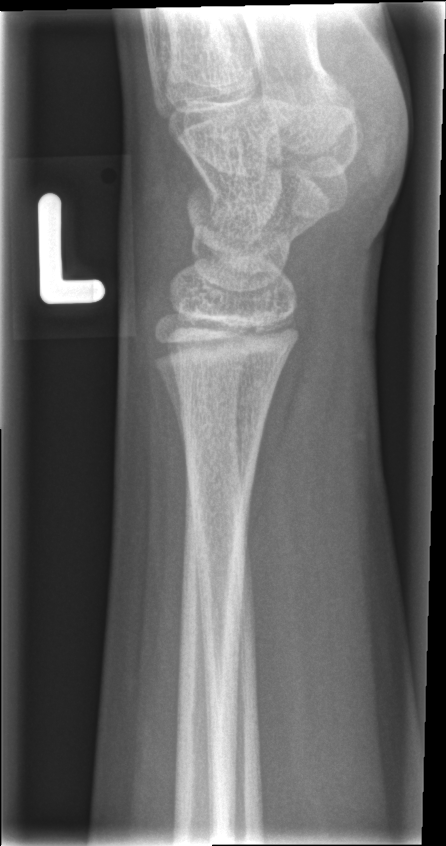

Left wrist pediatric wrist radiograph, lateral, pediatric patient (girl, age 10.1).
FINDINGS — No fracture bounding box.